Left wrist plain film · lateral view · 8.5y F · Siemens · 307x832 —
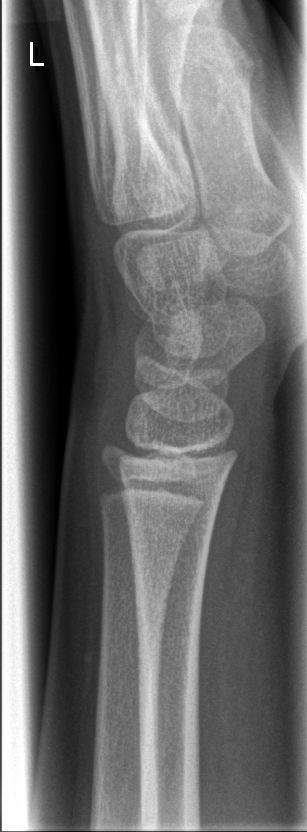
Fx: none.